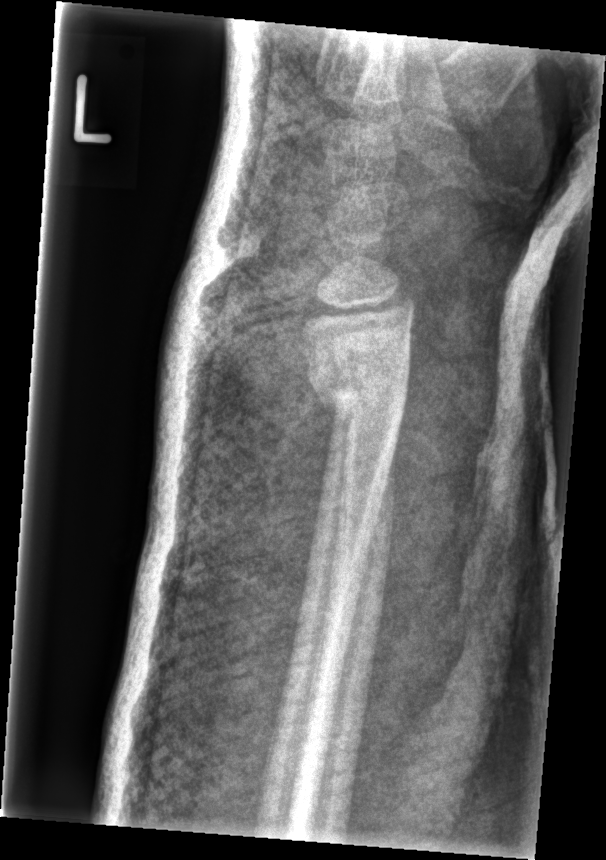

Lat projection | left pediatric wrist radiograph | pediatric patient (female, age 6.4) | image width 87.3 mm | image size 606x860:
# bounding boxes in image-pixel xyxy
fracture: <302,347>-<411,423>